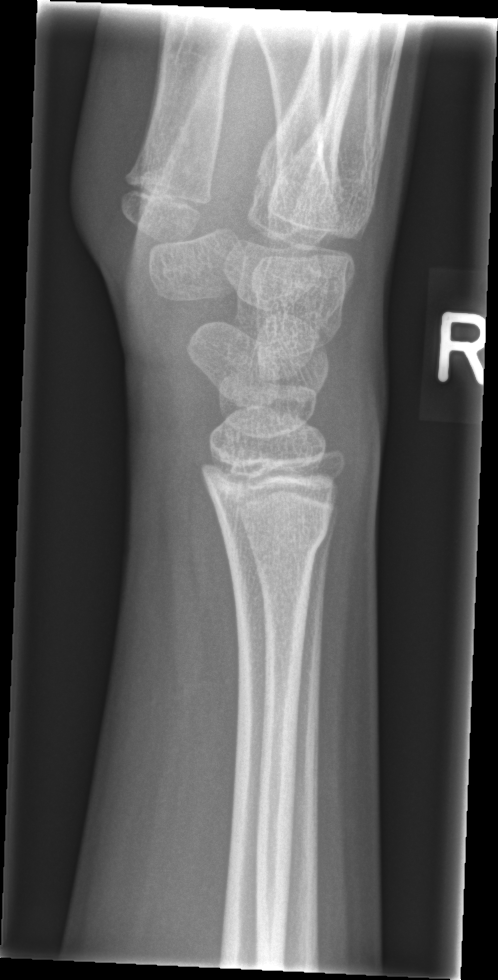

Lat view · right wrist plain radiograph of the wrist.
• Coordinates are [x1, y1, x2, y2] in image pixels.
• Fx — (left=212, top=503, right=333, bottom=568).